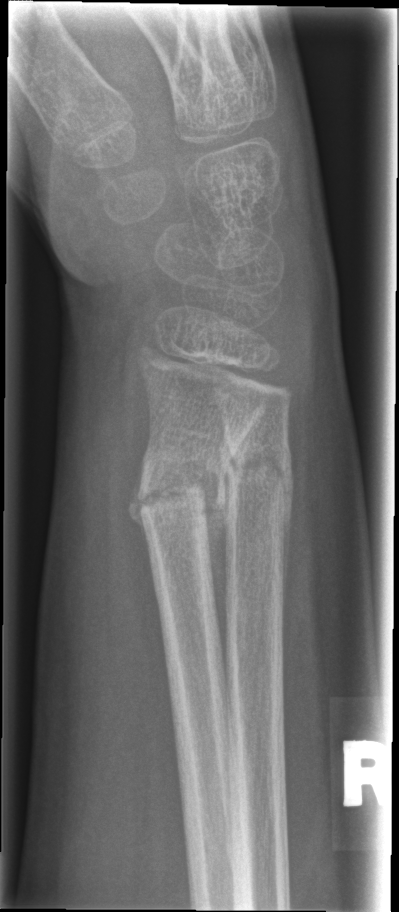 R plain radiograph of the wrist | lateral view | image 57.5 mm wide
Fx — 125,447,238,541
  222,443,298,496.
Periosteal thickening — 128,458,155,576
  279,435,294,626.
Fracture classified AO/OTA 23-M/3.1.